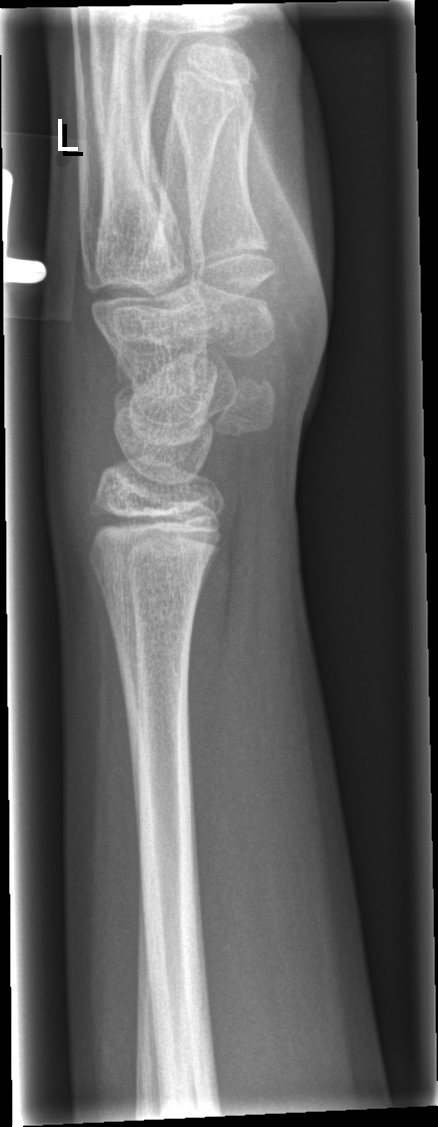

Lat view | Lt wrist XR | 12.2y F | 438 by 1127 pixels:
bone fracture = none labeled